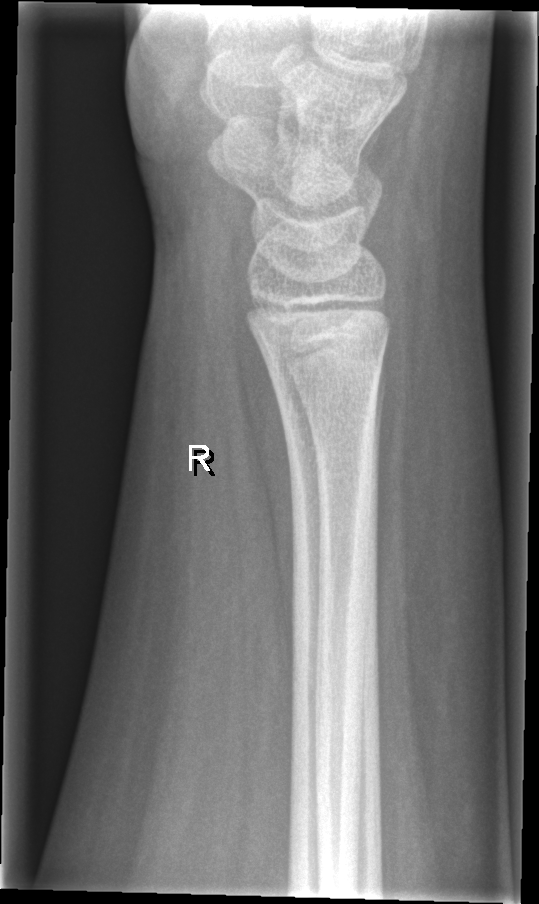
Rt plain radiograph of the wrist; lateral view; 539 x 904 px —
Fx: none.